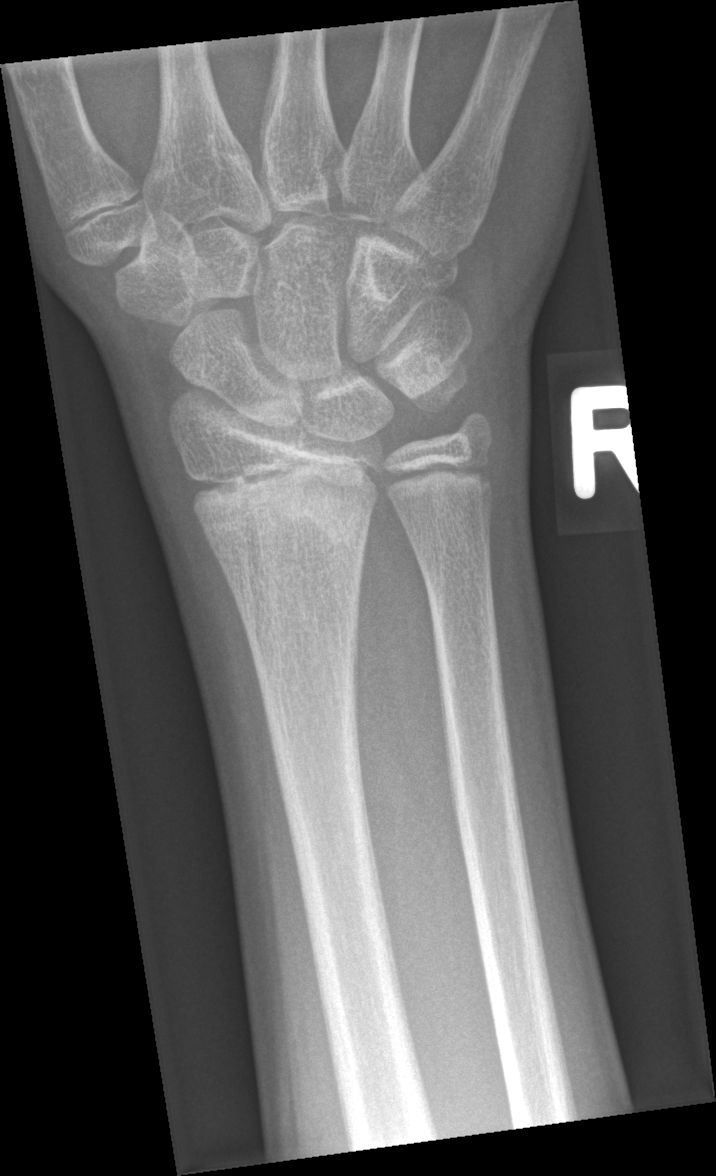

PA/AP projection, right wrist X-ray, 14.2-year-old boy, image width 103.1 mm
Fx: present but not clearly seen in this view.